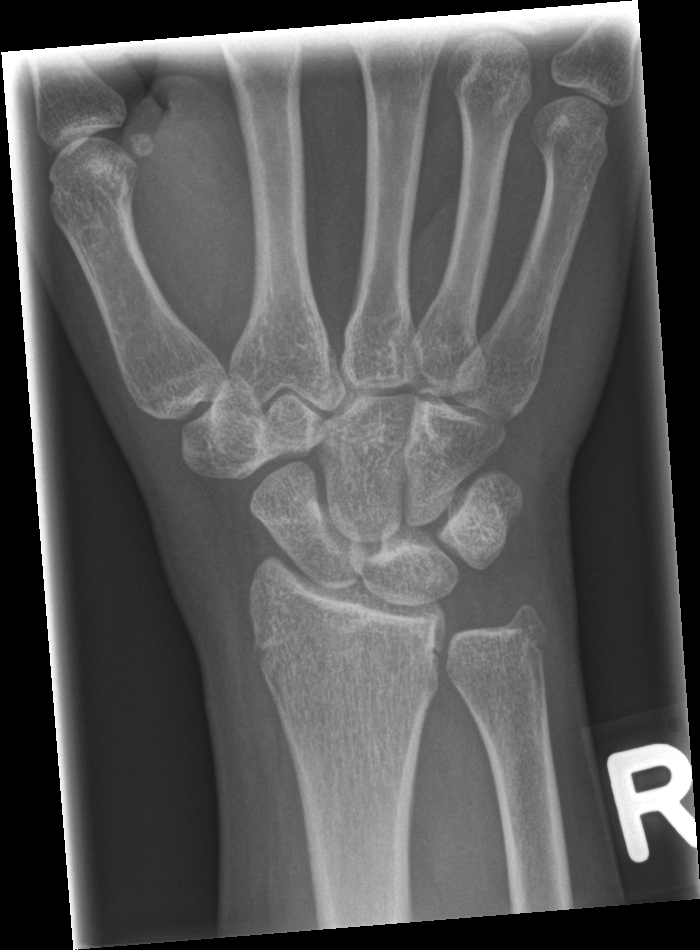 PA view, right wrist radiograph, 14.9-year-old girl
Fx: none labeled